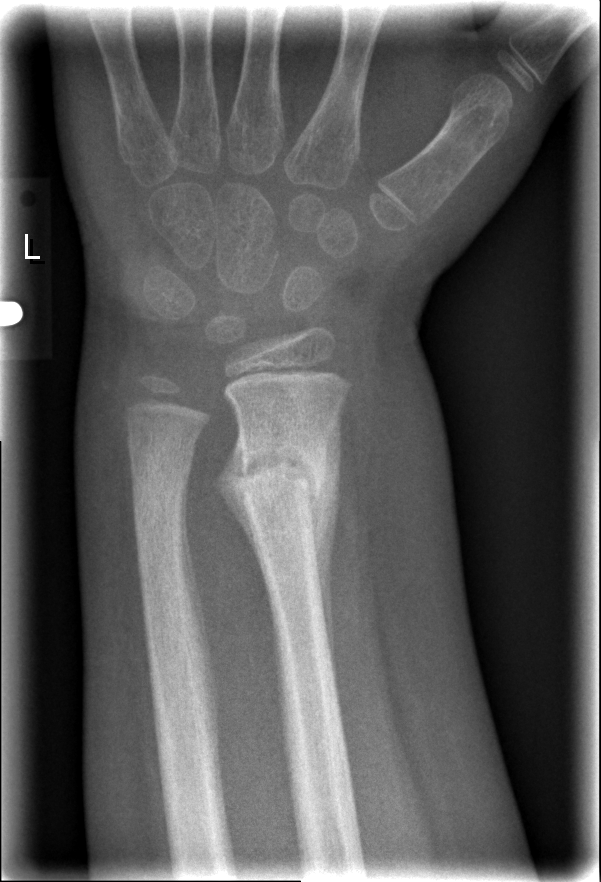 Left wrist radiograph; PA view; 4.2y F —
FINDINGS: (bounding boxes in image-pixel xyxy) Fx identified at 234,430,325,518
  128,444,198,508. Periosteal thickening — 310,397,344,722
  214,425,270,605. Reduced bone mineral density.